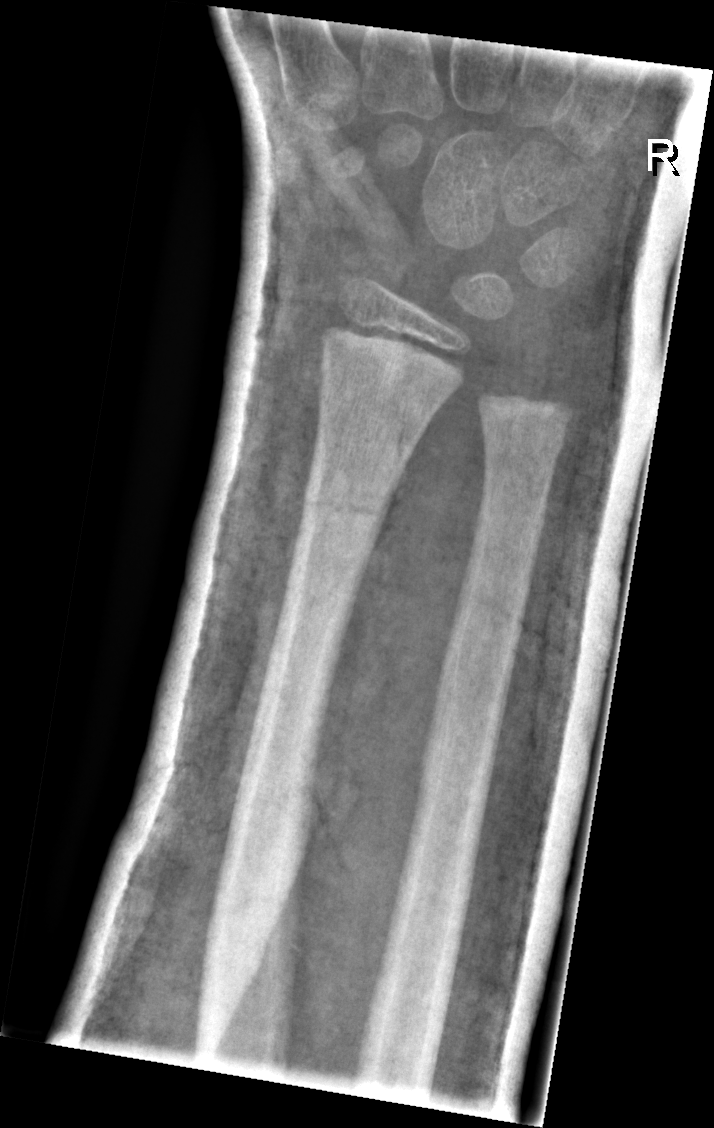 R wrist X-ray; PA projection; age 7.5 y, boy; follow-up study; cast in situ:
Bone fracture = (left=296, top=476, right=400, bottom=536)